Left wrist plain film | PA view | detector: Siemens | 343x616 — 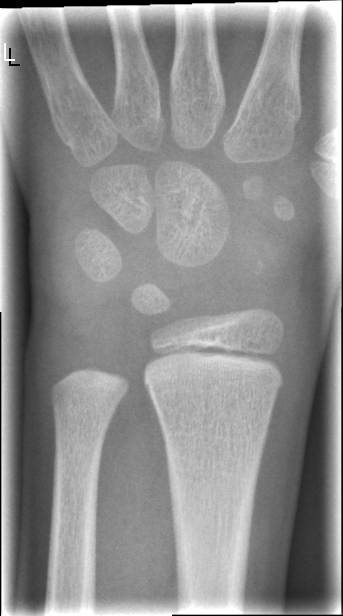 {"fracture": "none labeled"}